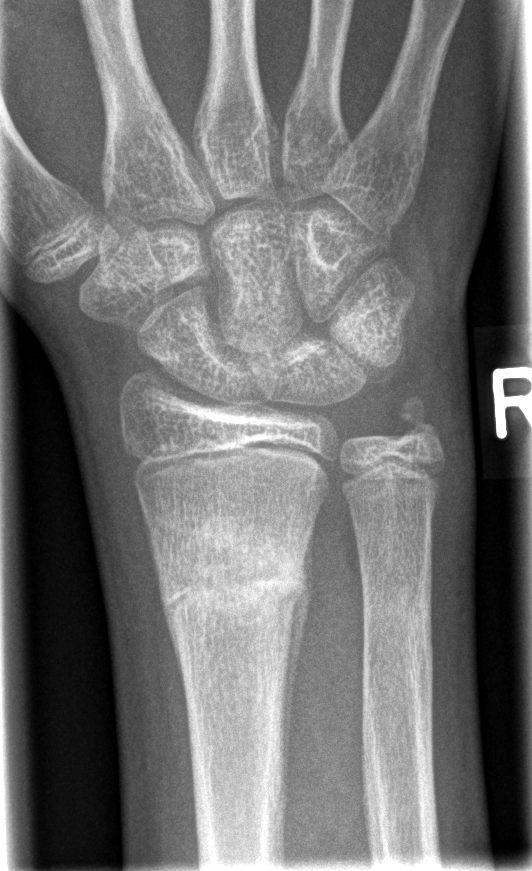
AP; R wrist radiograph; 13.8-year-old boy.
Boxes as x1,y1,x2,y2 (top-left / bottom-right, pixel units). Periosteal thickening identified at 282 508 318 808. AO/OTA classification: 23-M/3.1; 23u-E/7. Bone fractures — 155 536 310 620; 358 576 434 630; 386 389 446 453.